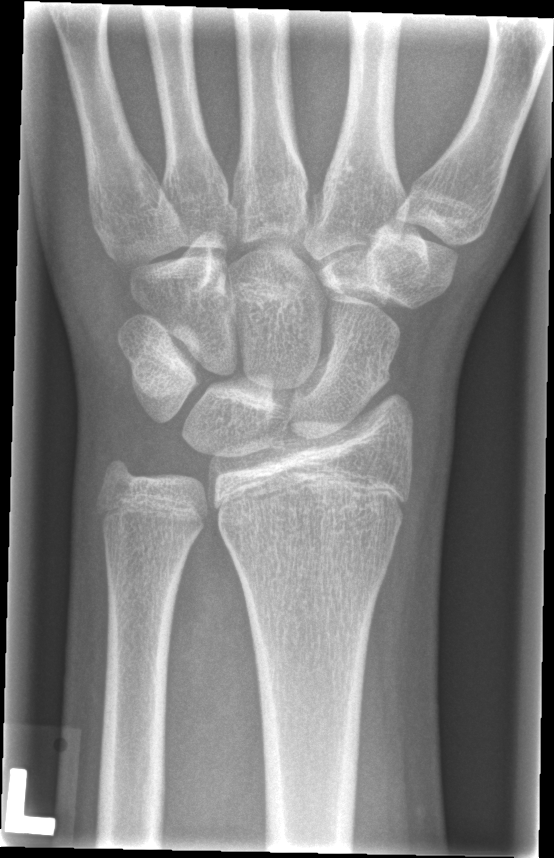

PA view, left plain radiograph of the wrist, 14.6y F, image size 554x858:
Fx = none labeled